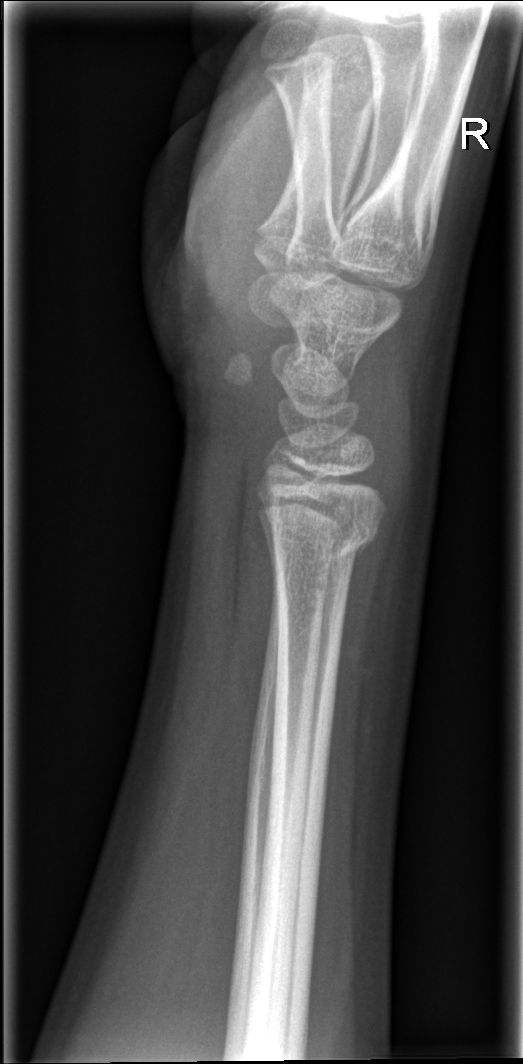
Rt pediatric wrist radiograph | lateral view —
Q: AO code?
A: Fracture classified AO/OTA 23r-M/2.1
Q: Fracture present?
A: Fx — bbox(267, 518, 383, 571)